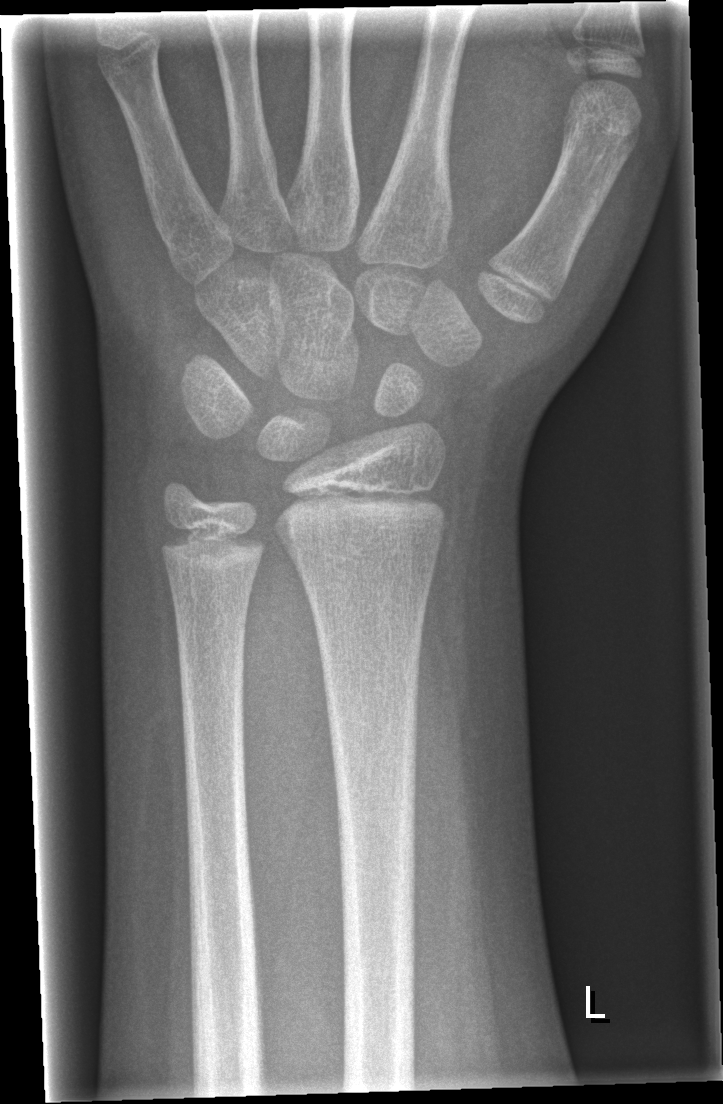

AP projection · left wrist XR · age 10.5 y, boy · 723 by 1104 pixels —
• No fracture bounding box.